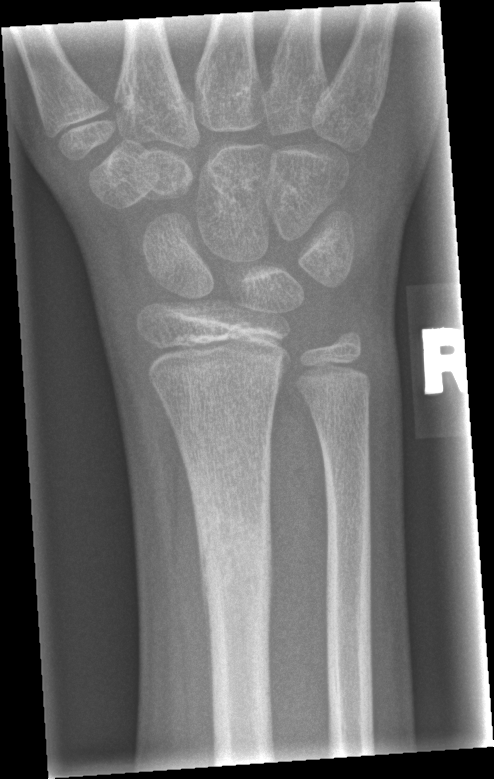 Right pediatric wrist radiograph; PA/AP; pediatric patient (female, age 9.1); image 71.1 mm wide; 494 by 779 pixels —
AO code 22r-D/2.1. Fracture identified at <191,499>-<277,633>. Osteopenia.